Right pediatric wrist radiograph · lateral view · 9.7y M · detector: Siemens.
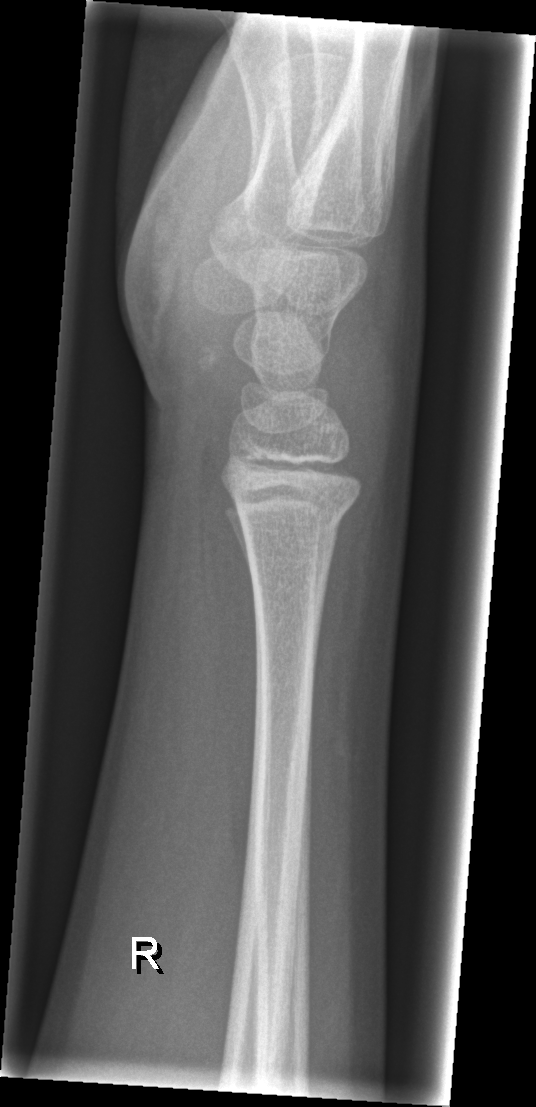

{"_coords": "pixel coordinates, top-left origin, xyxy", "ao": "23r-M/2.1", "fracture": "1 @ (left=226, top=490, right=358, bottom=546)"}